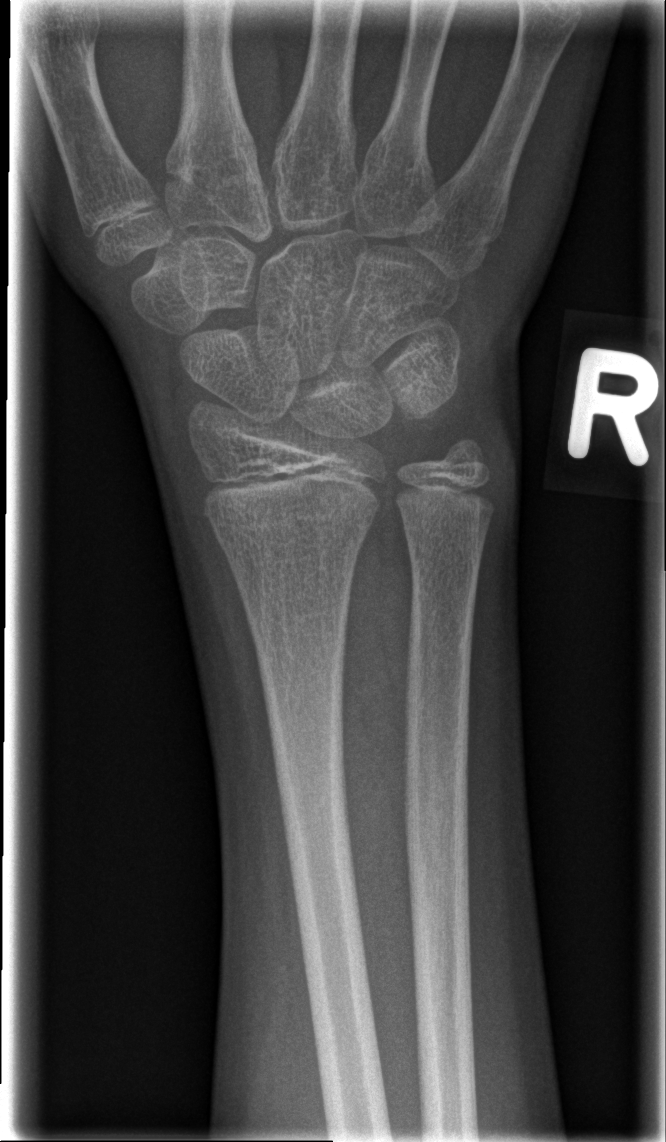
Posteroanterior | R wrist plain film | pediatric patient (male, age 12.6) —
FINDINGS — AO code 23r-M/2.1. Fracture: bbox(208, 495, 383, 559).